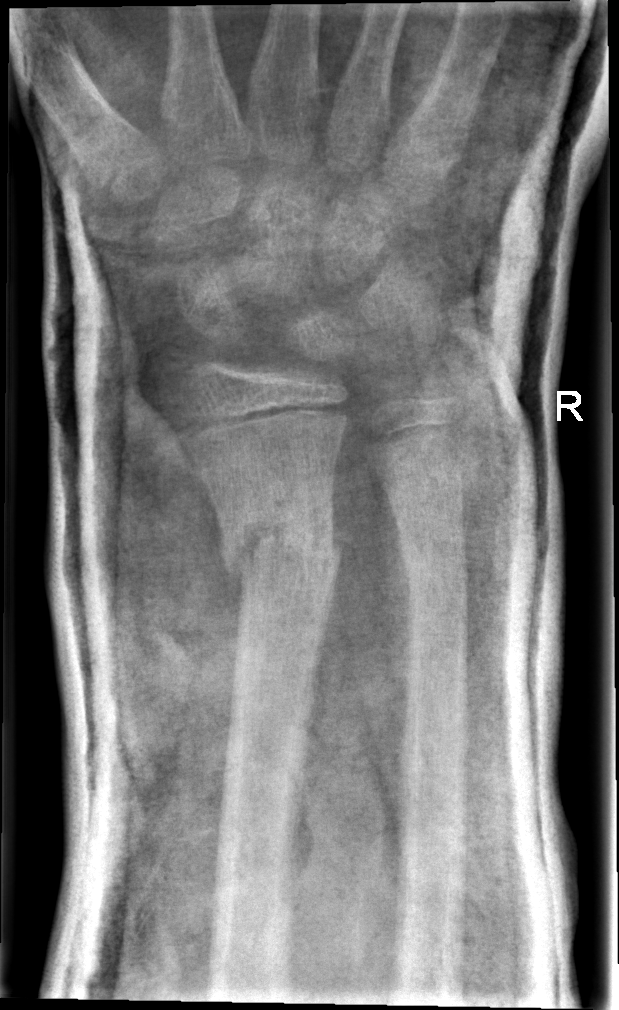

R wrist plain film · posteroanterior
Findings: AO code 23r-M/3.1; 23u-M/2.1. Fracture identified at 215,504,349,589 | 392,526,472,588.